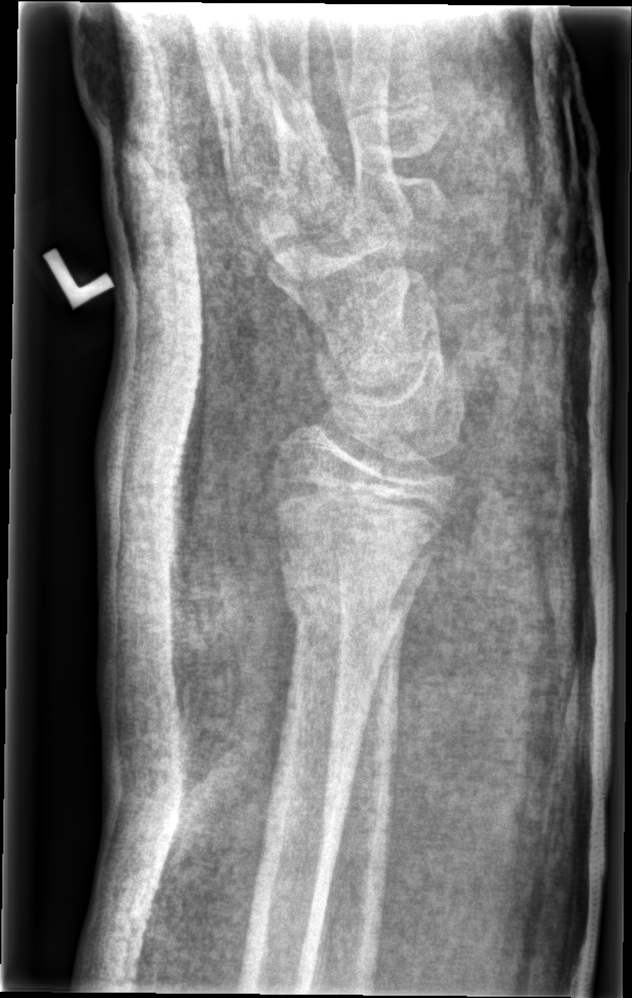
Lat; left wrist pediatric wrist radiograph; pediatric patient (male, age 13.5); cast present:
Findings: One bone fracture at (272, 543, 439, 636). AO code 23r-M/3.1; 23u-E/7.